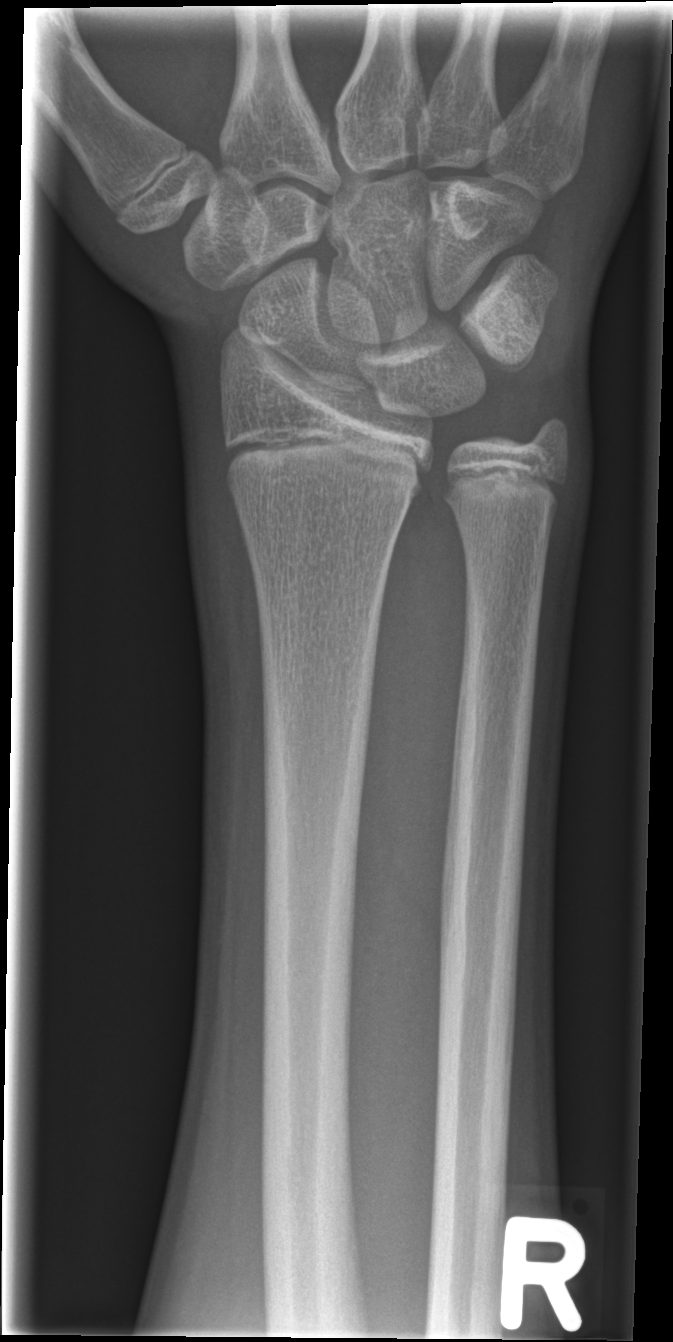

PA/AP view · Rt plain radiograph of the wrist · 673 x 1342 px
Fracture: none labeled